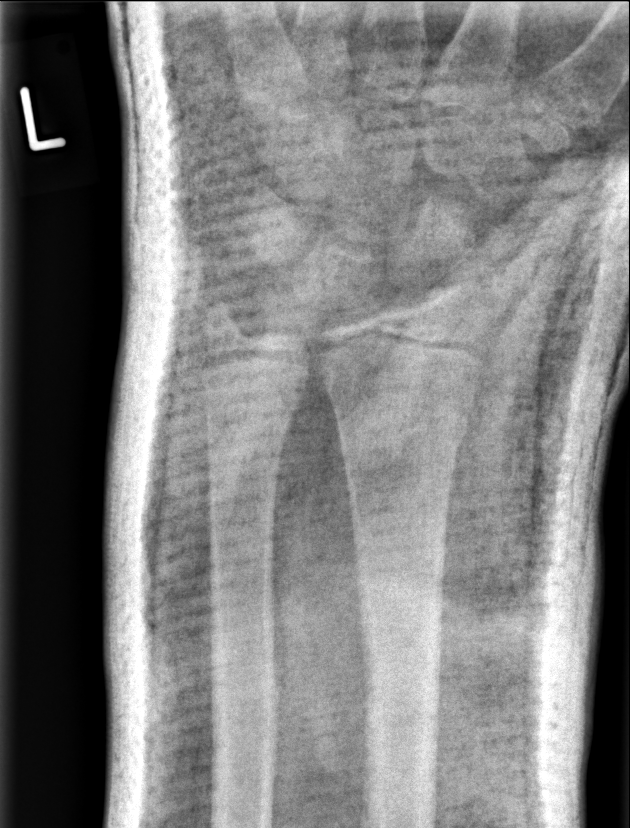

Lt plain radiograph of the wrist, posteroanterior projection, 9.4-year-old girl, cast present, acquired on Siemens.
* Coordinates are [x1, y1, x2, y2] in image pixels.
* Fracture classified AO/OTA 23r-M/3.1.
* Bone fracture — [x1=328, y1=394, x2=480, y2=466].